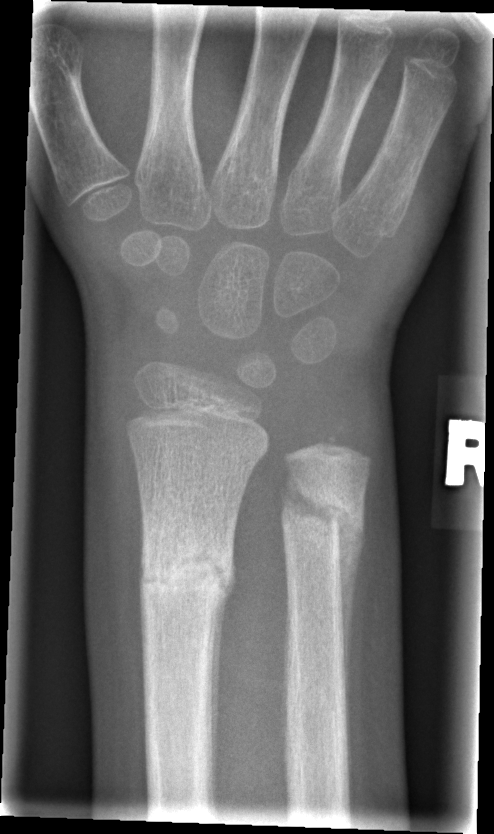

Posteroanterior projection · right wrist radiograph · 6.3y F · 494 by 834 pixels
(pixel coordinates, top-left origin, xyxy)
AO/OTA = 23-M/3.1
Periosteal reaction = <337,510>-<366,700>; <207,576>-<232,776>
Fracture = <135,515>-<236,620> <274,467>-<366,561>